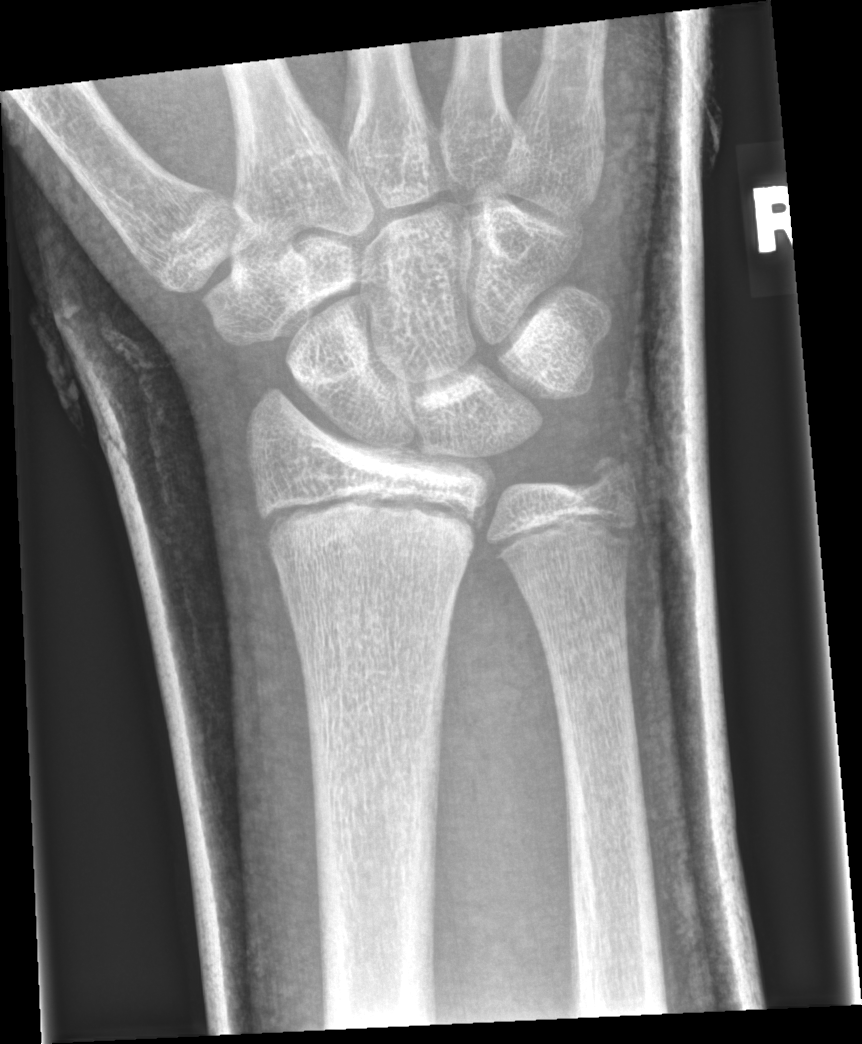 Rt pediatric wrist radiograph | frontal | cast in situ | 862 by 1044 pixels:
FINDINGS — (pixel coordinates, top-left origin, xyxy) AO code 23r-E/2.1; 23u-E/7. Fracture identified at bbox(256, 497, 491, 582); bbox(577, 445, 648, 514).